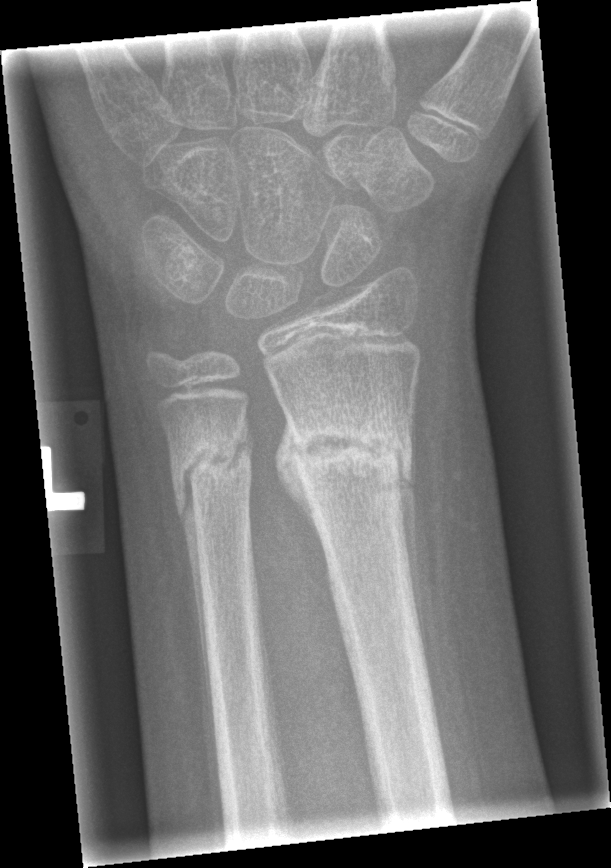 AP view · L wrist XR · 11.7-year-old boy · follow-up study · 88.0 mm image width · 611x868.
(bounding boxes in image-pixel xyxy)
Osteopenia: present
Bone fracture: <285,406>-<420,497>, <166,421>-<255,500>
Periosteal reaction: 3 @ <396,414>-<433,688>; <177,468>-<213,729>; <272,404>-<323,546>